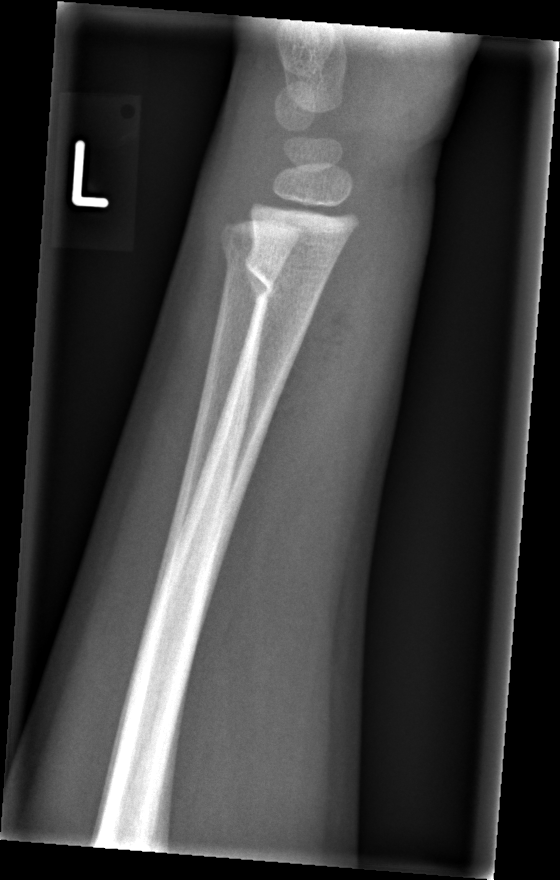
Lat; left wrist radiograph; index exam; image 80.6 mm wide —
Boxes as x1,y1,x2,y2 (top-left / bottom-right, pixel units). Bone fracture identified at <243,248>-<330,313>, <216,237>-<287,281>. AO/OTA classification: 23-M/2.1. Pronator sign: <267,216>-<366,448>.